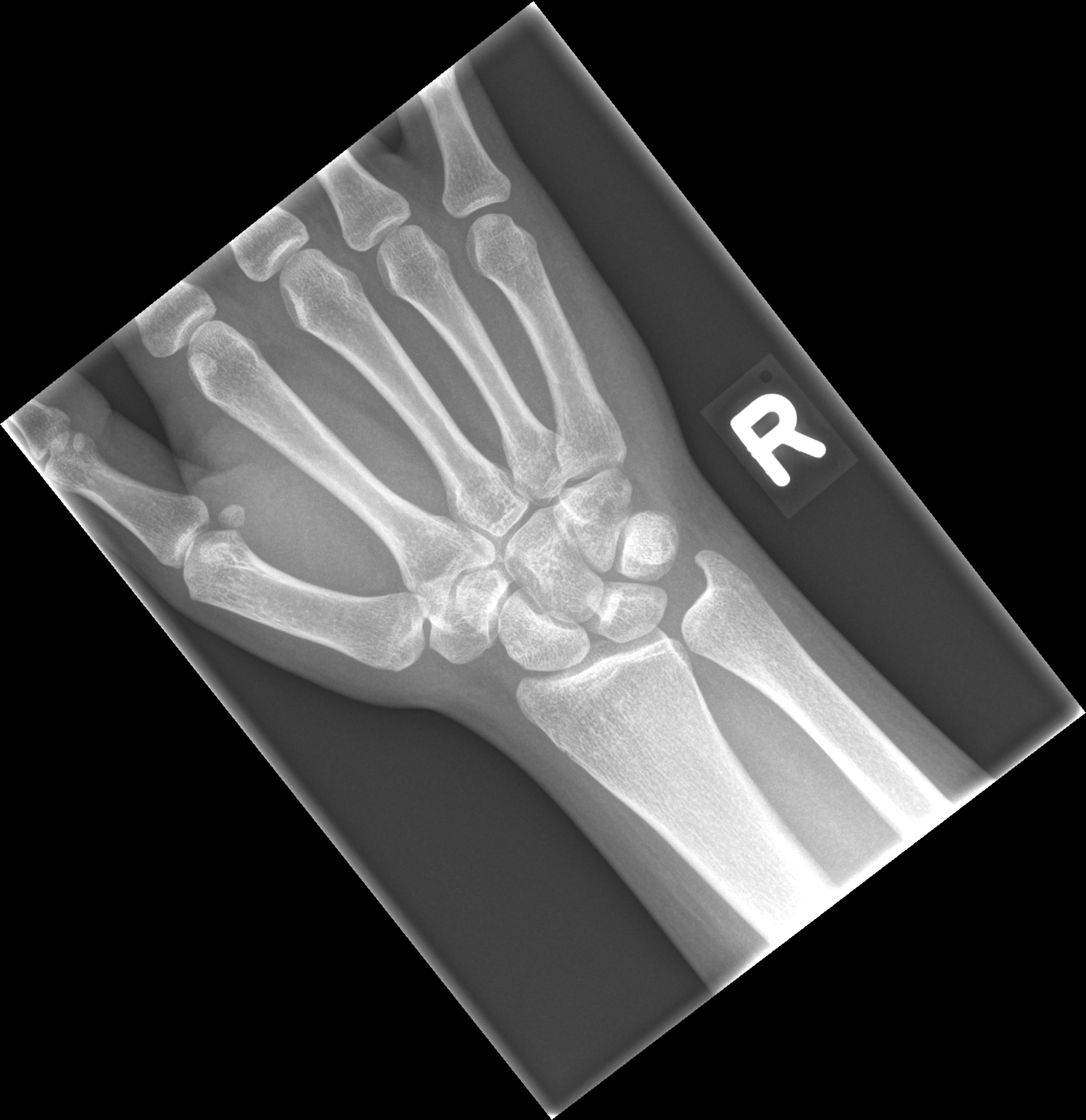
Frontal projection; right wrist plain film; 17.2y F.
* No fracture annotation.